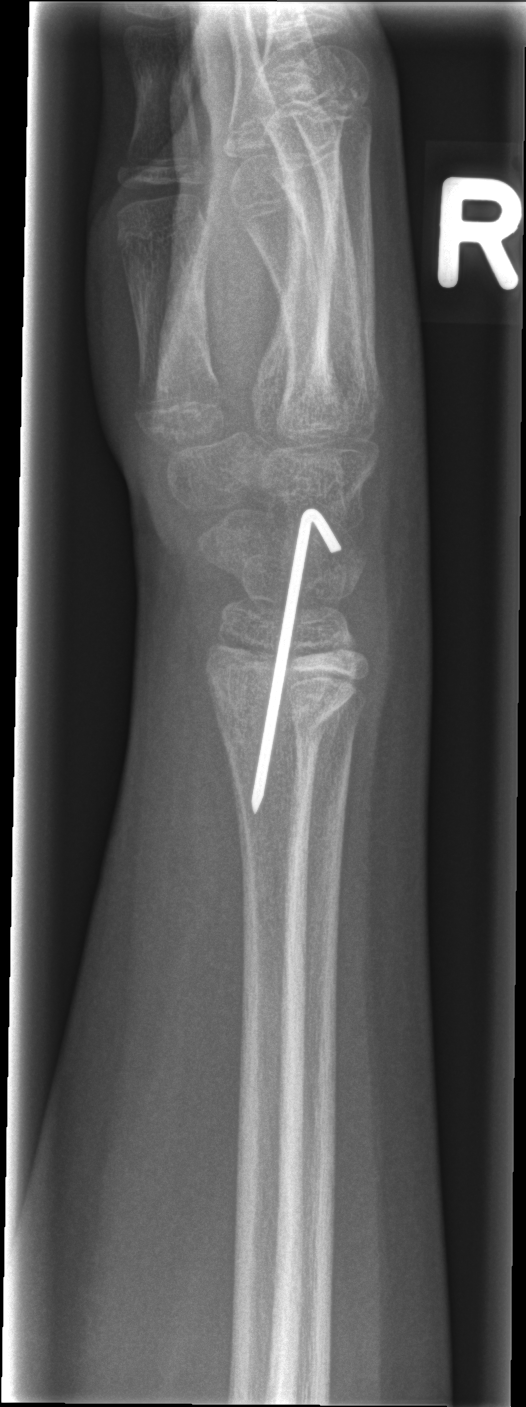
Lateral, R pediatric wrist radiograph, age 10.4 y, girl, follow-up study.
Findings: (pixel coordinates, top-left origin, xyxy) Fracture — 205 625 374 748. AO/OTA classification: 23r-E/2.1; 23u-E/7. Metallic implant — 247 505 345 821. Osteopenia.